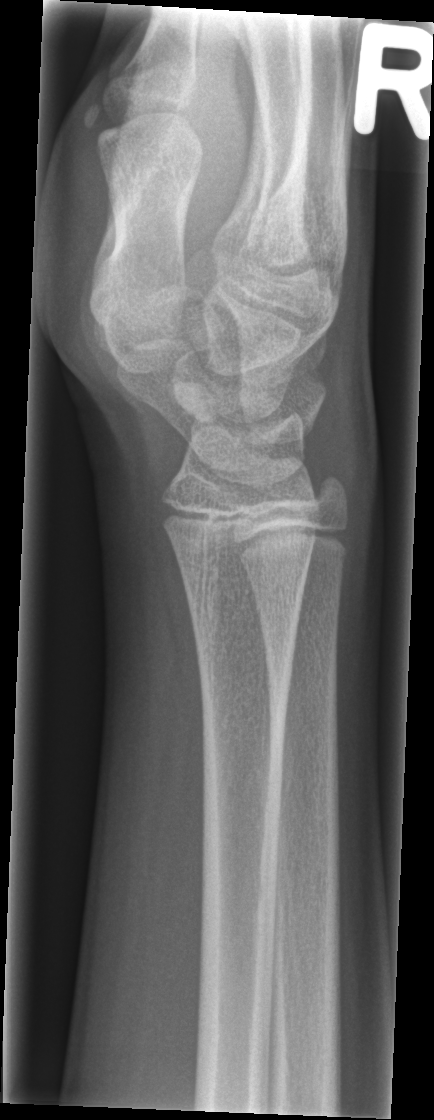

Right wrist plain film · lat view · index exam:
Q: Fracture present?
A: Fx: none
Q: Any osseous lesion?
A: One focal bone lesion at 172 382 218 423